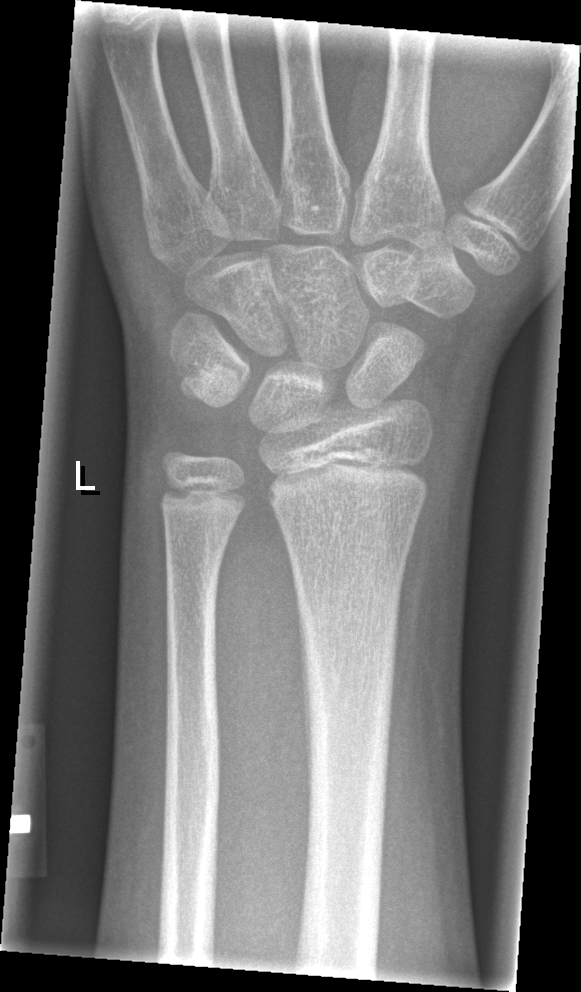

PA/AP view; left wrist radiograph:
fracture: none labeled